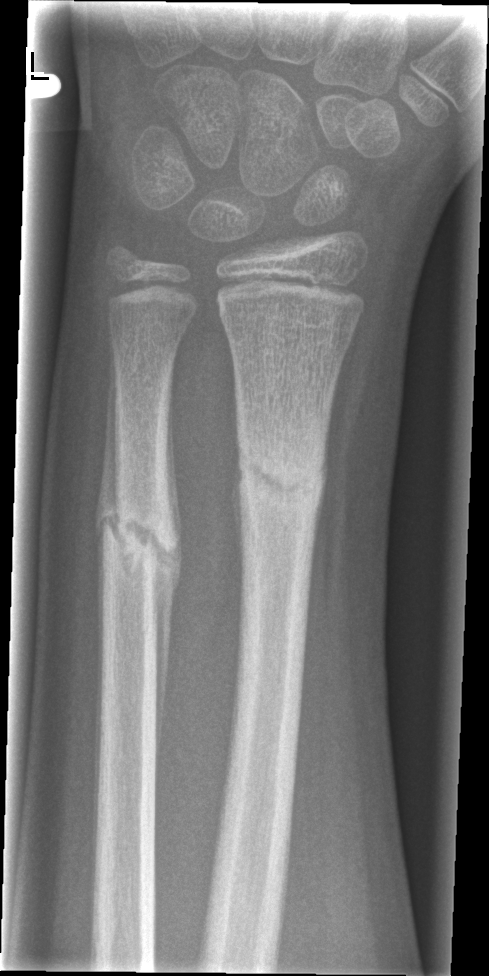

Frontal projection | L wrist XR | pediatric patient (boy, age 10.6) | image 70.4 mm wide | 489 x 976 px
• AO/OTA classification: 23r-M/3.1; 22u-D/4.1.
• Periosteal new bone: (156, 552, 180, 741); (99, 374, 116, 538); (165, 426, 178, 544).
• Fracture identified at (235, 429, 329, 535); (94, 499, 181, 581).